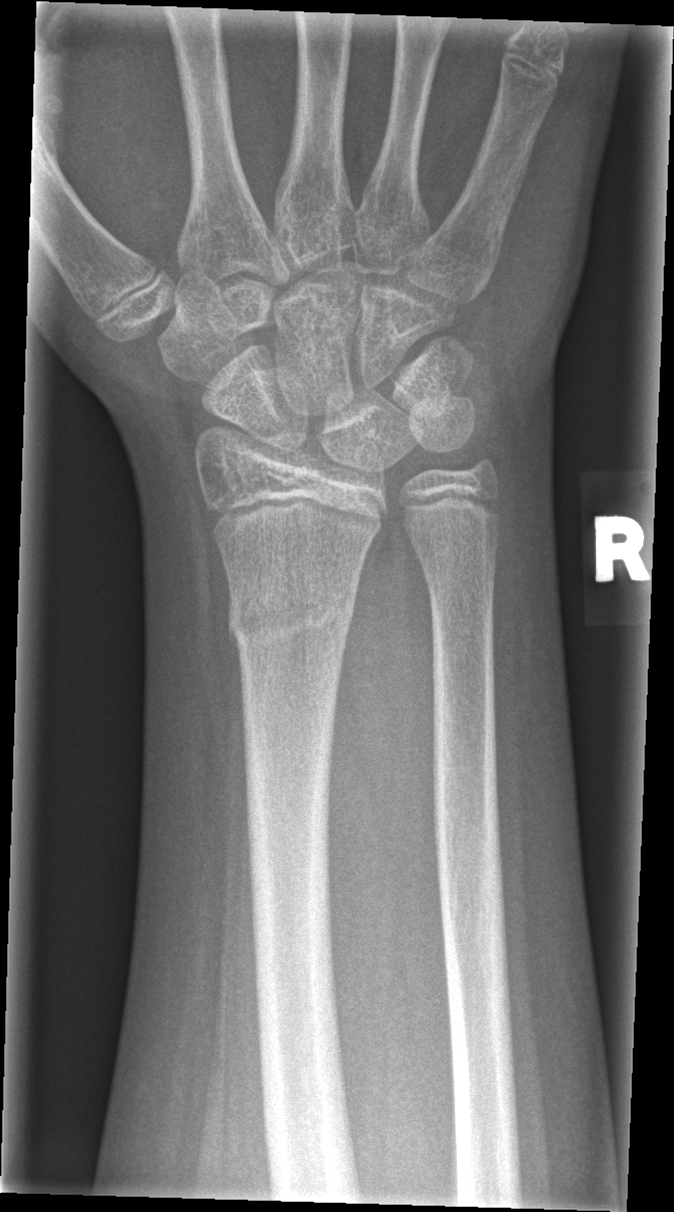
R wrist radiograph, PA —
Fracture — [x1=223, y1=574, x2=361, y2=659].